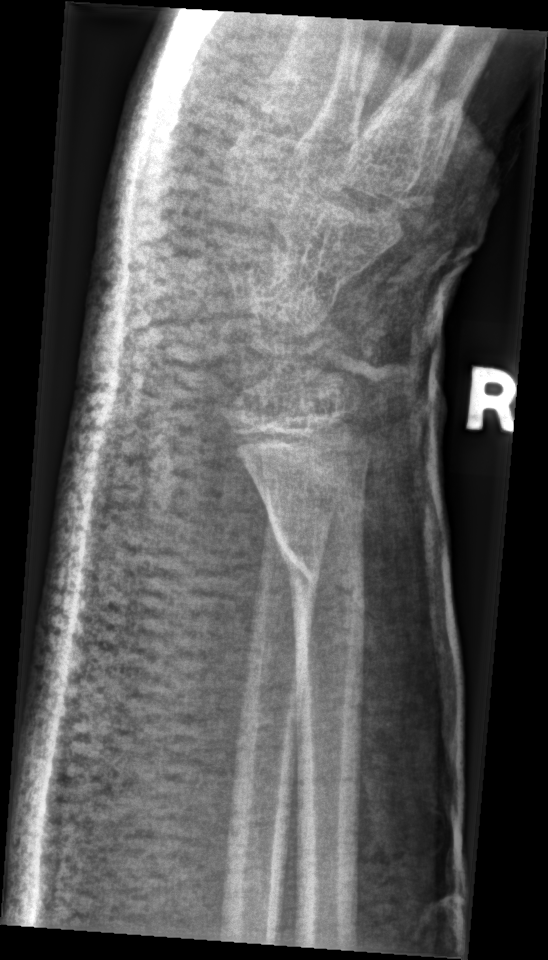

Right wrist X-ray | lat view | acquired on Siemens —
Coordinates are [x1, y1, x2, y2] in image pixels. One Fx at [x1=269, y1=520, x2=369, y2=631].